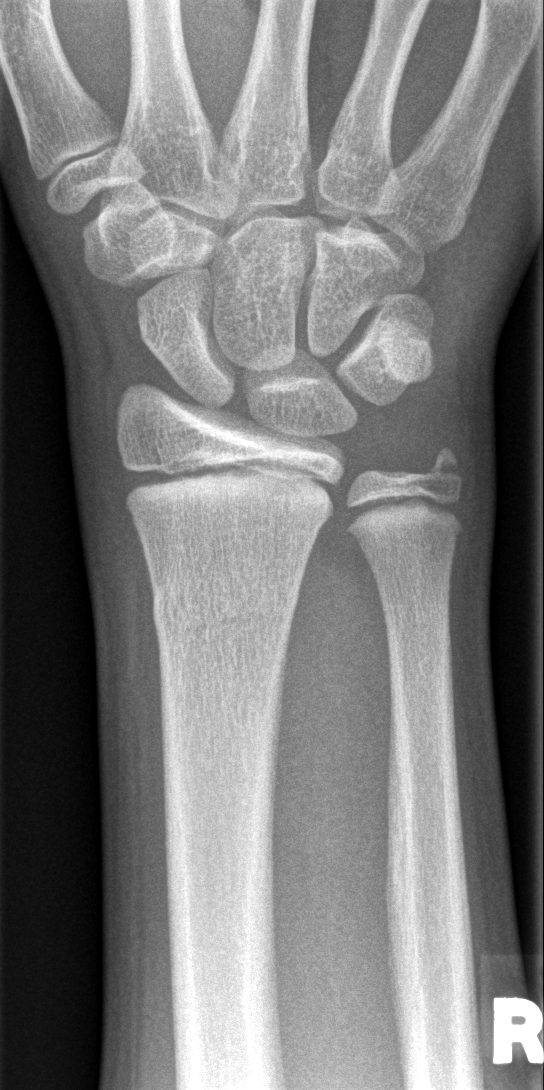 PA | right wrist plain film | 12.1-year-old male.
Fracture classified AO/OTA 23r-M/3.1; 23u-E/7. Two Fx at <148,564>-<303,644>, <404,432>-<476,502>.